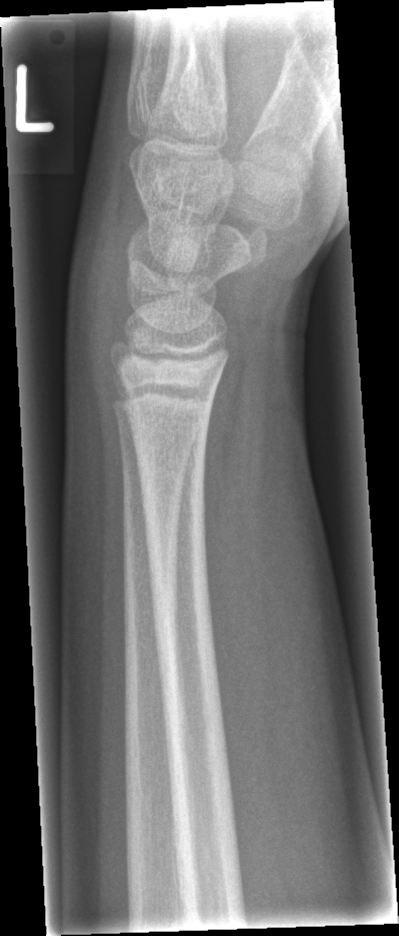
Left wrist plain radiograph of the wrist · lateral view · 8.9y F · index exam:
• No fracture bounding box.